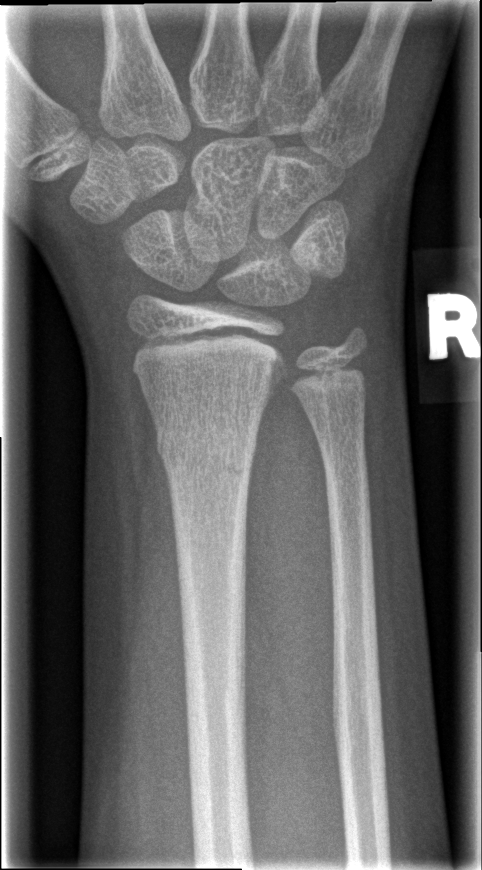
Right plain radiograph of the wrist, frontal, 9.4-year-old female, image 69.4 mm wide.
FINDINGS: (coordinates are [x1, y1, x2, y2] in image pixels) One bone fracture at [152, 420, 261, 486].